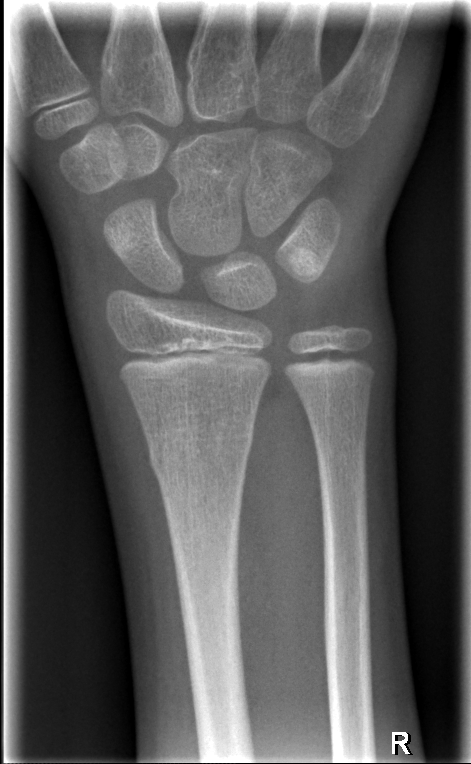

PA/AP · right wrist plain radiograph of the wrist · 8.3-year-old boy · acquired on Siemens · image width 67.8 mm:
Bone fracture: [144, 419, 256, 478]. AO code 23r-M/2.1.